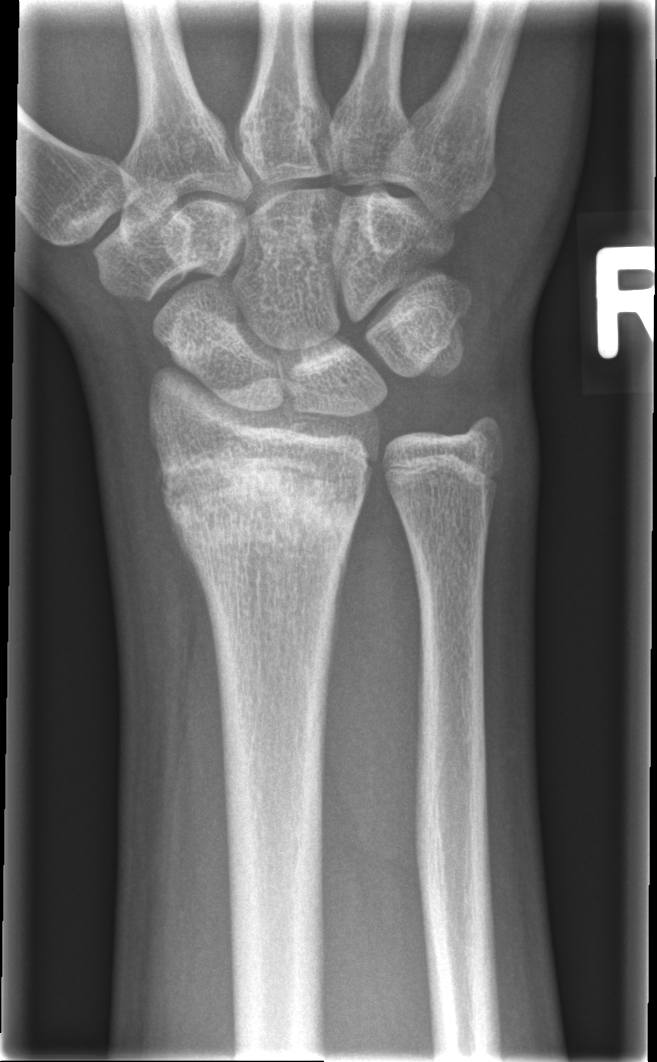 Right wrist X-ray · posteroanterior · follow-up:
Periosteal reaction — <165,509>-<204,594>.
AO/OTA classification: 23r-M/2.1.
Fx: <157,442>-<364,579>.